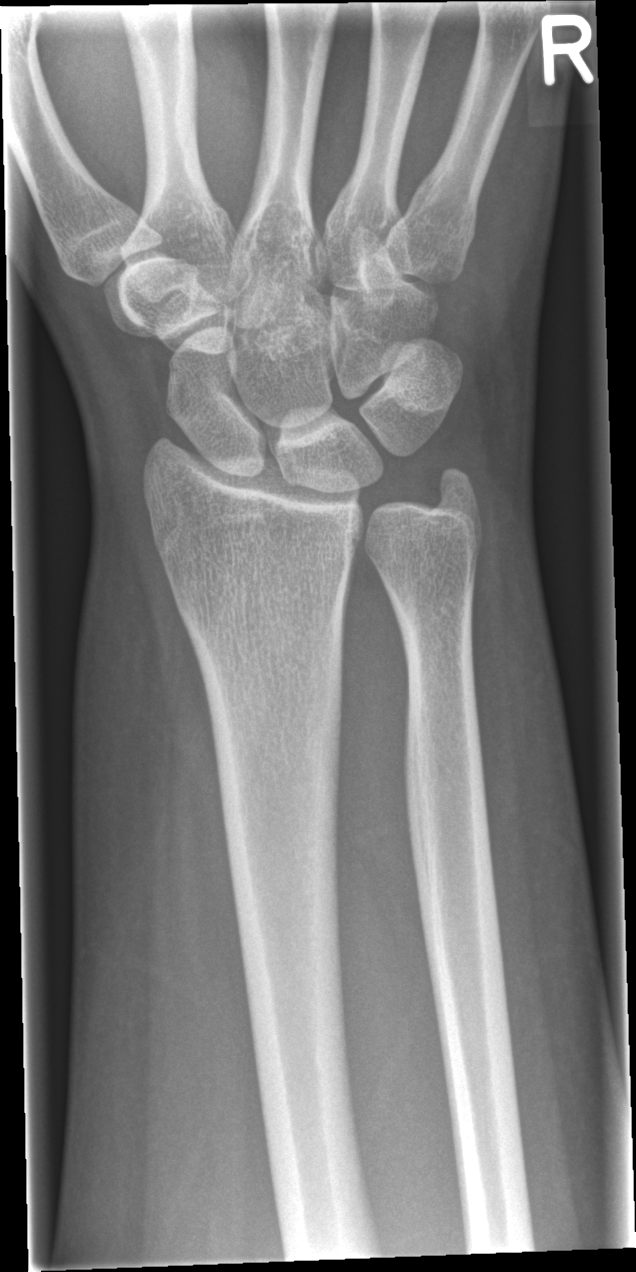 Posteroanterior | right wrist pediatric wrist radiograph | index exam | acquired on Siemens.
Q: Fracture present?
A: No fracture labeled